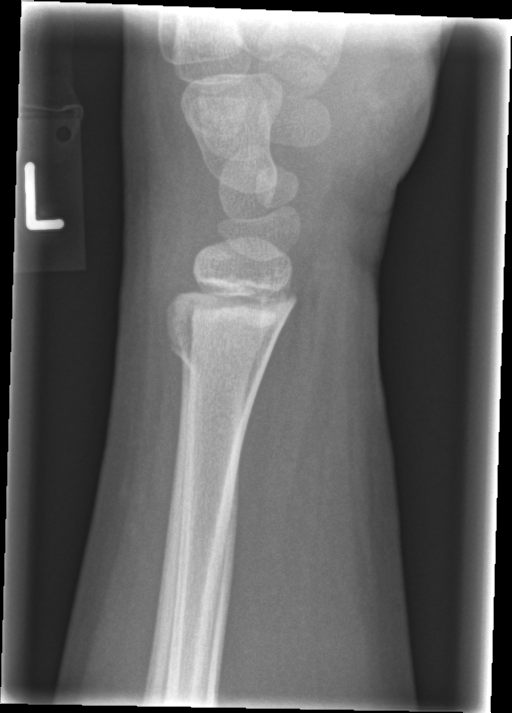

Lt plain radiograph of the wrist | lateral projection | presentation radiograph
Fracture = 1 @ bbox(166, 326, 286, 375)
AO classification = 23r-M/2.1